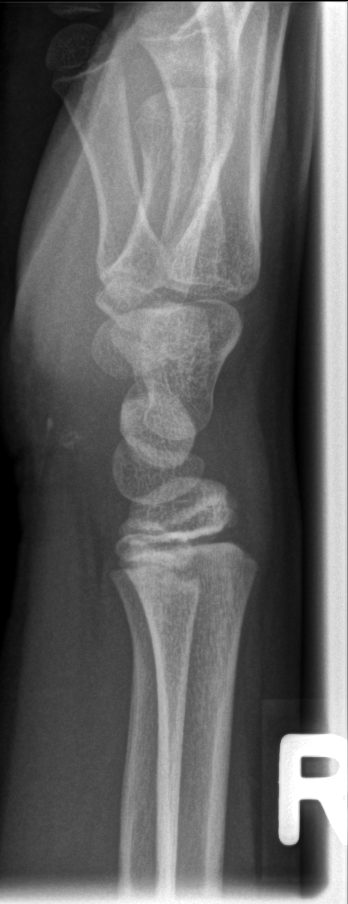

Right wrist X-ray · lat view · 10.4-year-old male:
Fx: none labeled